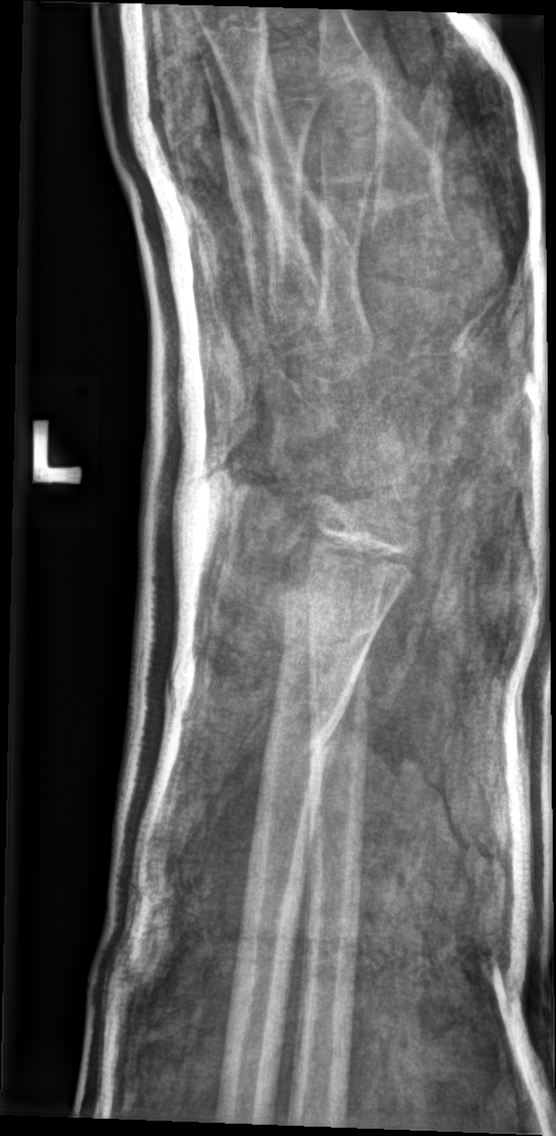 Left wrist plain film; lat view; 10.8-year-old boy; follow-up study; imaged through cast.
Bounding boxes in image-pixel xyxy. Fracture identified at [259, 686, 362, 802]; [299, 596, 387, 650]. AO/OTA classification: 23-M/3.1.